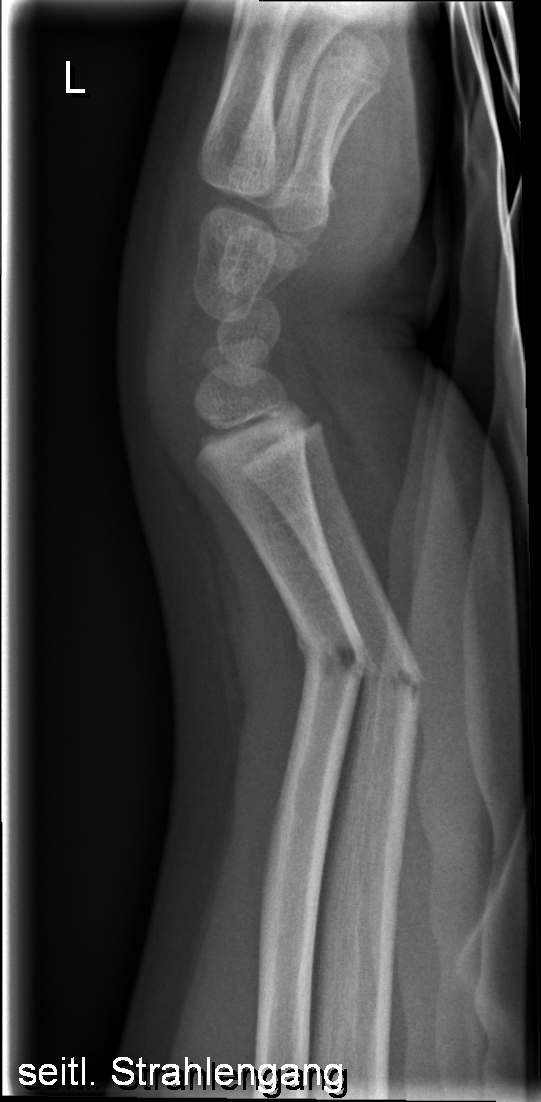

Lat; left wrist X-ray; 4.7-year-old girl; image 77.9 mm wide.
bone fracture: 2 @ <292,624>-<382,694>; <348,639>-<429,710>
AO classification: 22-D/5.1